Frontal view; L pediatric wrist radiograph — 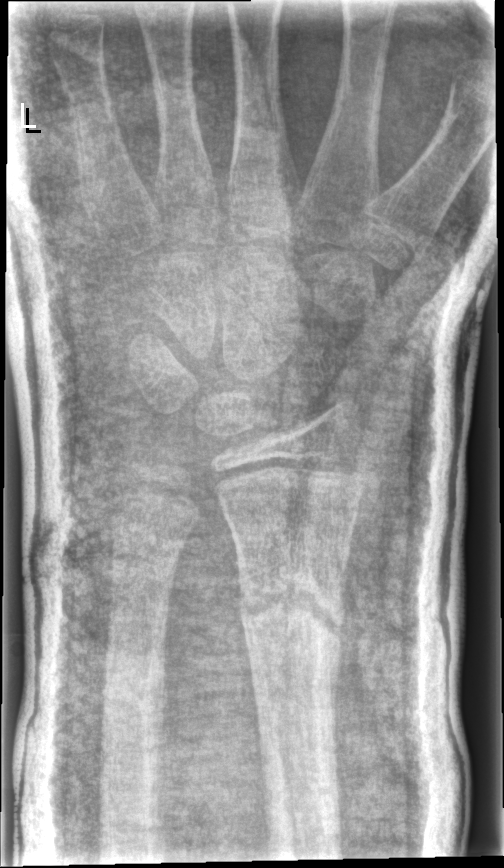

AO code = 23r-M/3.1; 23u-M/2.1
Fracture = 2 @ <232,567>-<351,662>; <97,641>-<173,720>